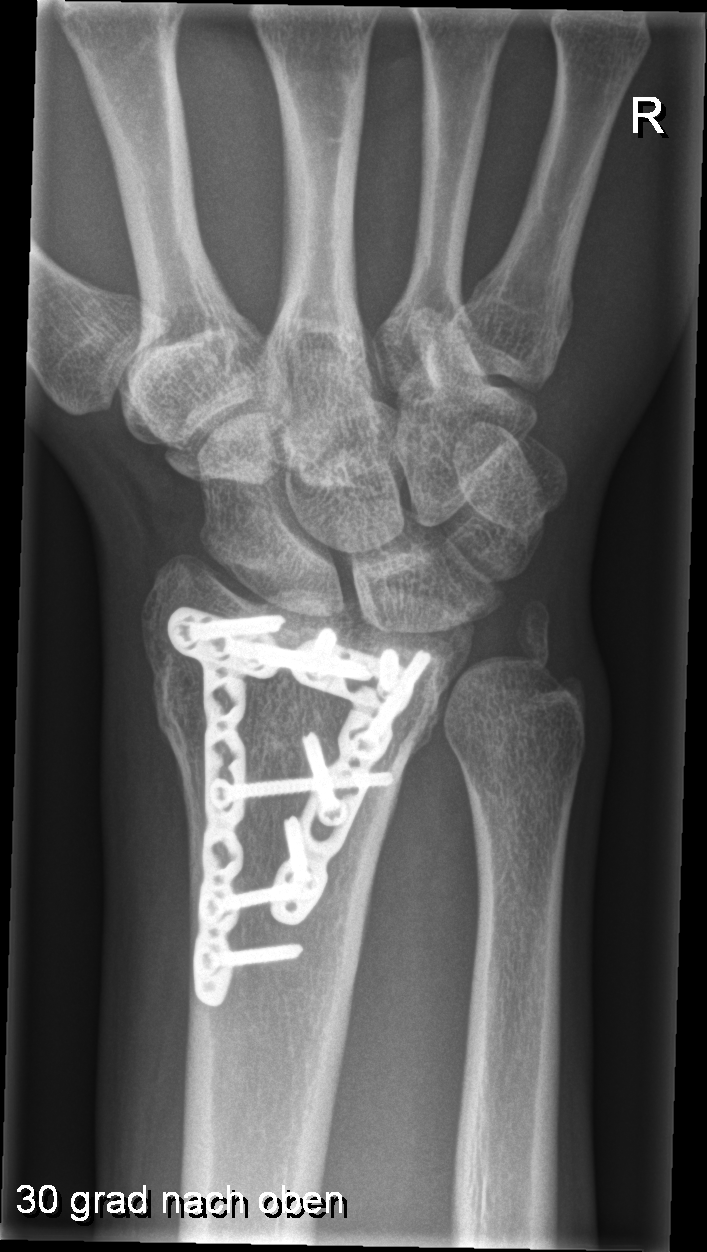
R wrist radiograph; AP projection; pediatric patient (male, age 17.7); 101.8 mm image width.
Boxes as x1,y1,x2,y2 (top-left / bottom-right, pixel units).
Fracture classified AO/OTA 23r-M/3.1; 23u-E/7.
Fracture: 145 641 321 789 | 511 601 577 708.
Hardware identified at 162 603 433 1012.